R wrist XR, PA/AP projection, Siemens

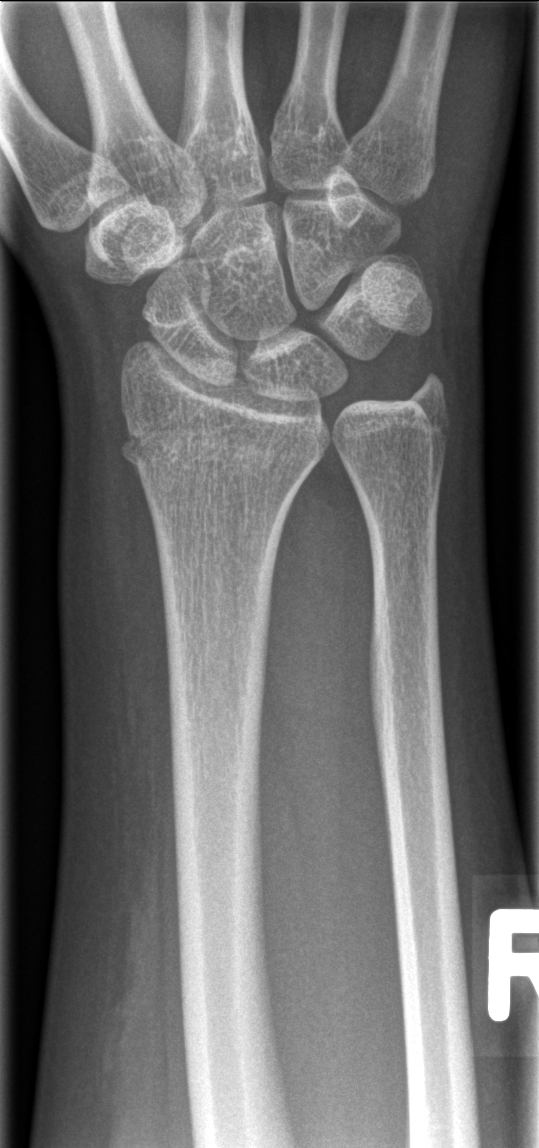

AO/OTA classification: 23r-M/2.1. Bone fracture — 115,407,335,497.